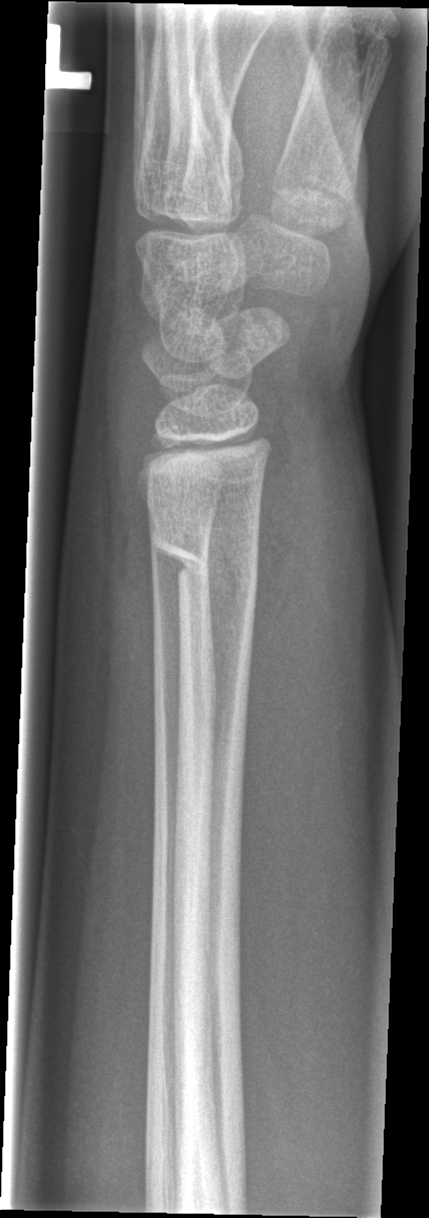 Lt wrist plain film, lat projection.
fracture: <145,510>-<262,606>
positive pronator fat-pad sign: 1 @ <252,425>-<301,648>
AO code: 23r-M/2.1